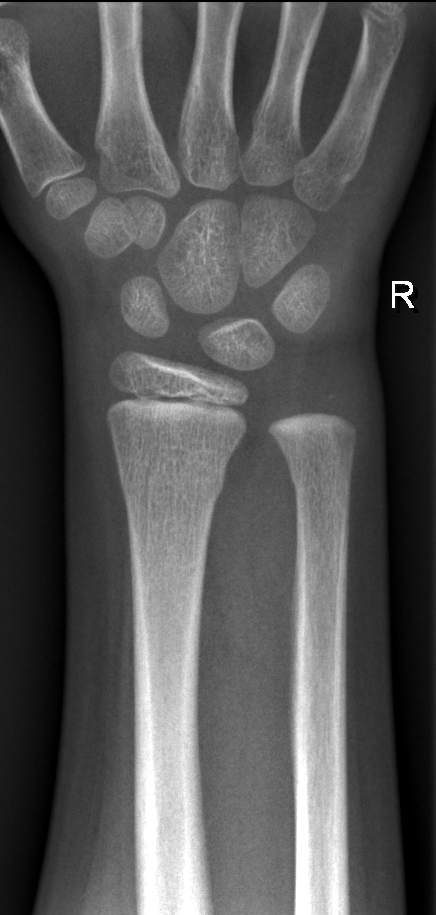
Right wrist radiograph · AP · pediatric patient (female, age 6.7) · image width 62.8 mm:
Coordinates are [x1, y1, x2, y2] in image pixels. Fx identified at (114, 440, 229, 508), (288, 454, 355, 497).